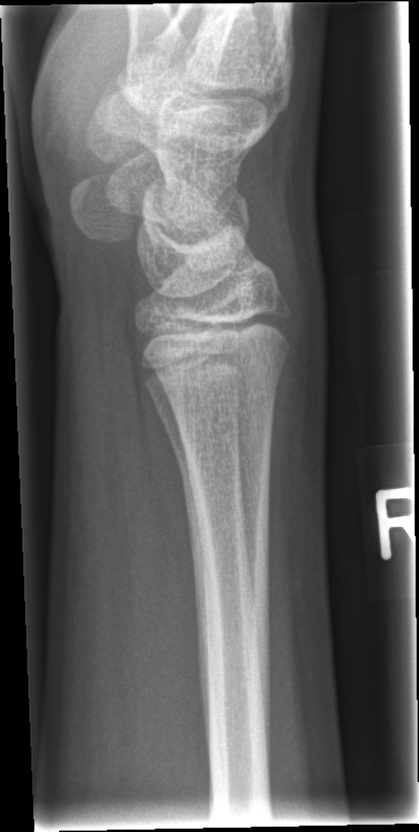

R wrist plain film · lat view · female, 11.6 yo · index exam —
No fracture bounding box.